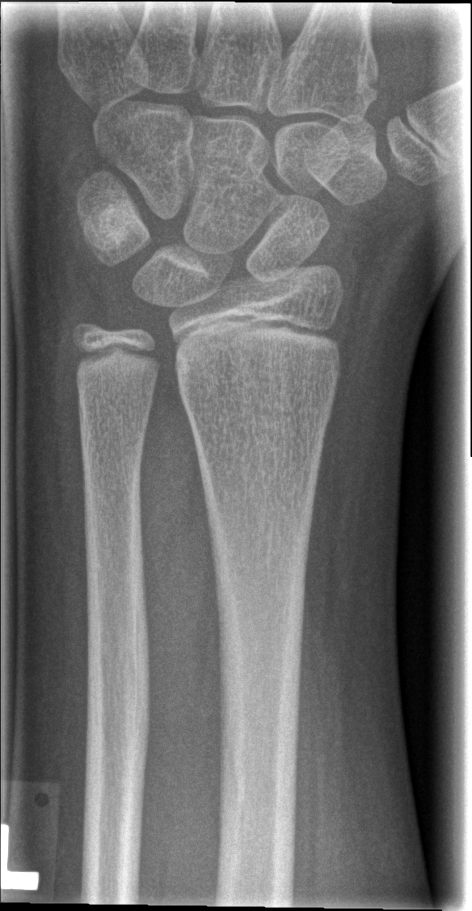 AP, left wrist plain film, male, 13.3 yo:
Bone fracture: none labeled